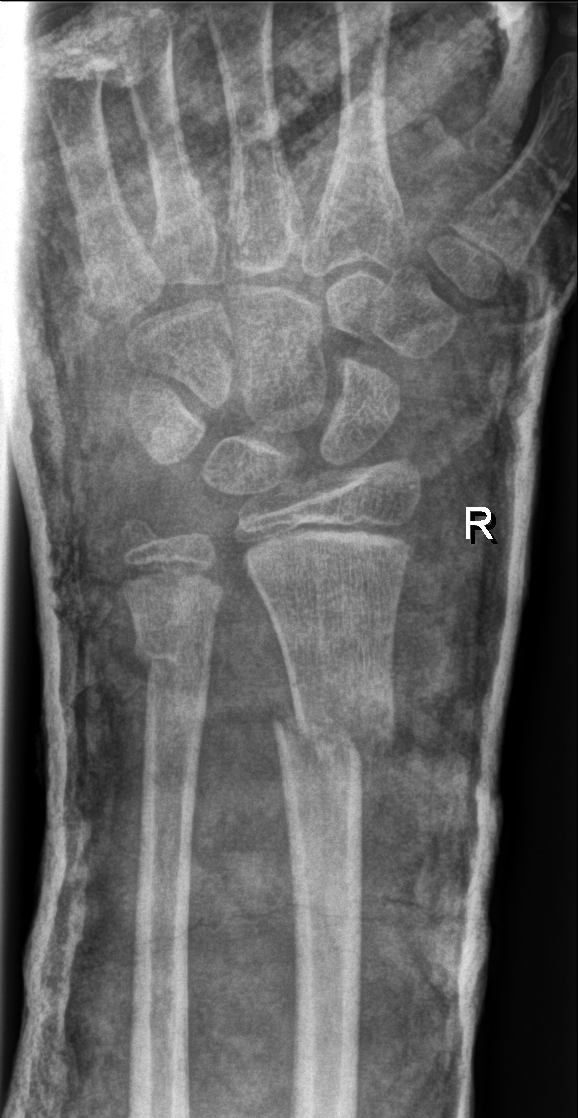 PA view; Rt wrist XR; subsequent exam; cast present; 578x1118 —
AO code = 23r-M/3.1; 23u-M/2.1
Fx = 2 @ 265 694 400 780
  131 629 213 701